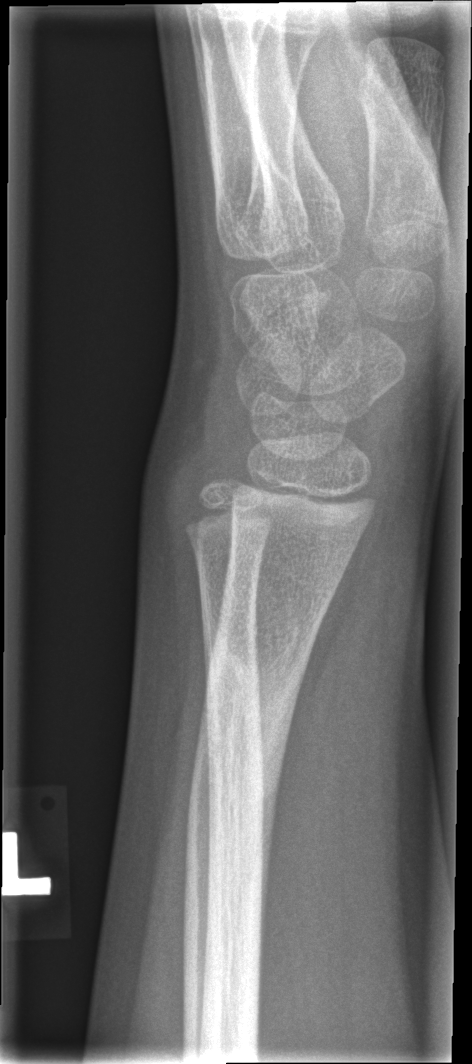

Left wrist radiograph, lateral
{"fracture": "1 @ 181,640,298,901"}